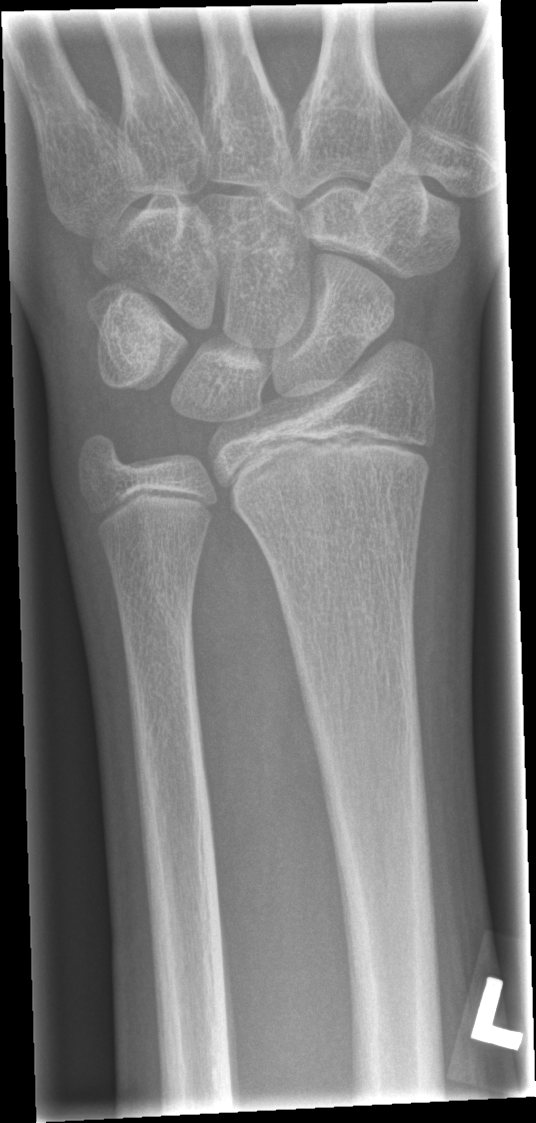

Left wrist X-ray:
FINDINGS — Fracture present but not clearly seen in this view.